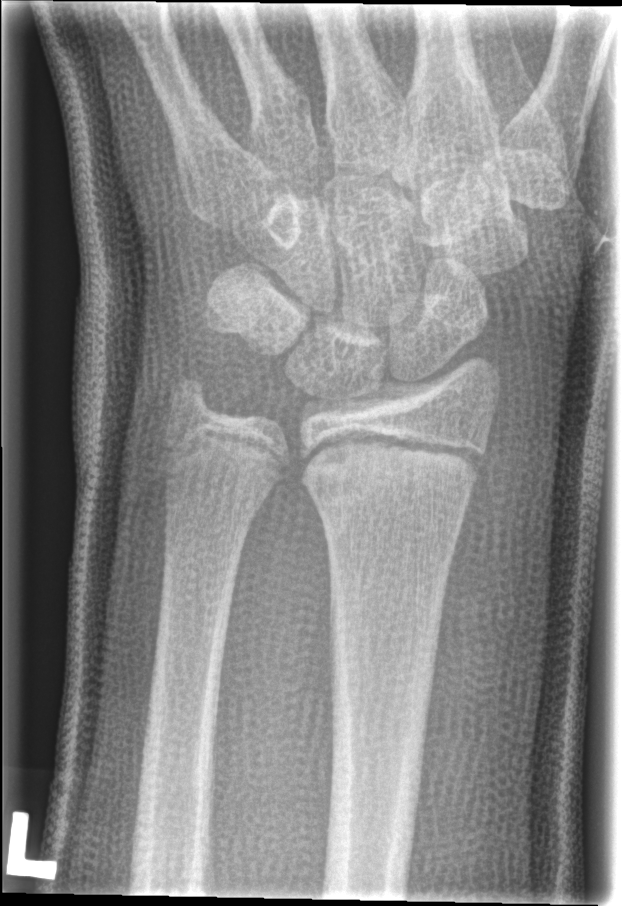 Left wrist plain film | PA/AP view | age 12.3 y, female | cast in situ | 622 by 906 pixels:
Findings: Two bone fractures at [293, 424, 484, 530] [163, 368, 220, 422]. Fracture classified AO/OTA 23r-E/2.1; 23u-E/7.